Rt plain radiograph of the wrist; frontal projection; pediatric patient (female, age 13.1) 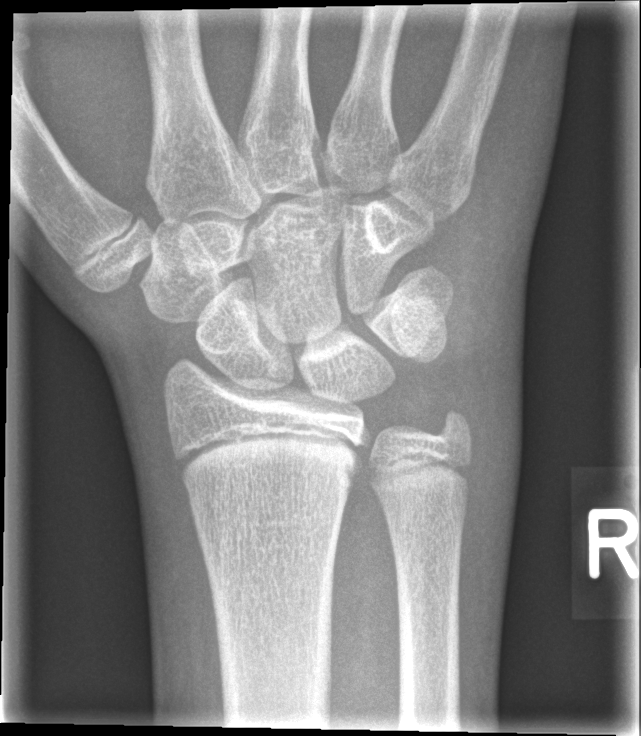

* No Fx annotated.